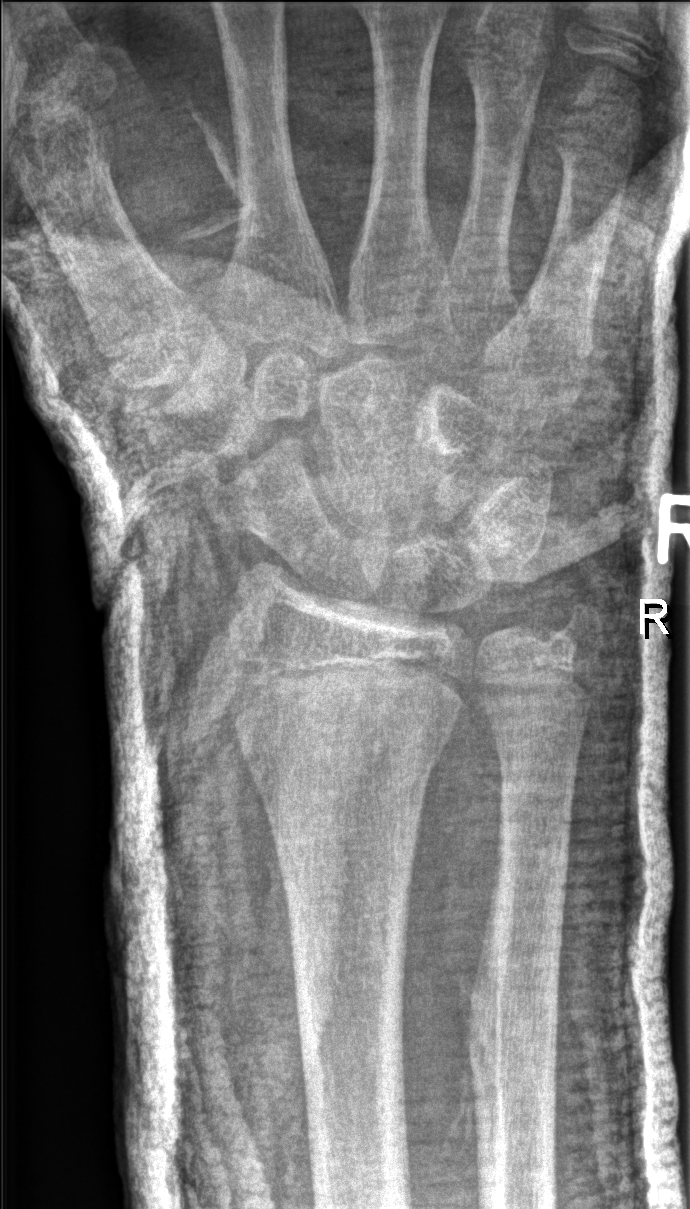 Right wrist radiograph; PA; cast in situ:
Findings: Fracture present, though not clearly seen in this view. Fracture classified AO/OTA 23r-M/3.1; 23u-E/7.